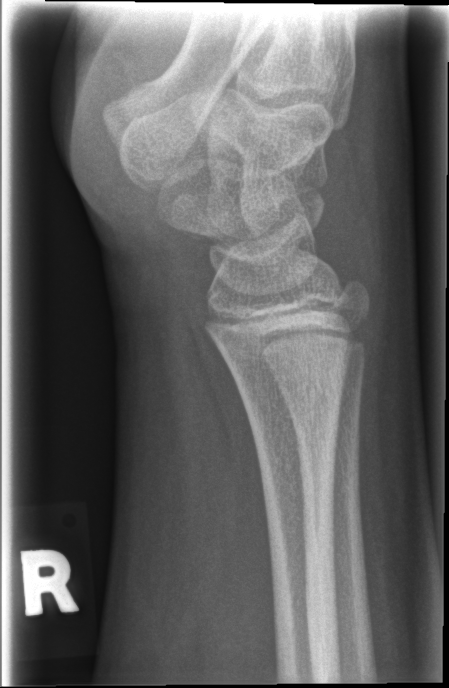
Lat · R pediatric wrist radiograph · male, 11.6 yo · presentation radiograph:
No fracture labeled.